Posteroanterior view; left wrist X-ray; pediatric patient (girl, age 12.2). 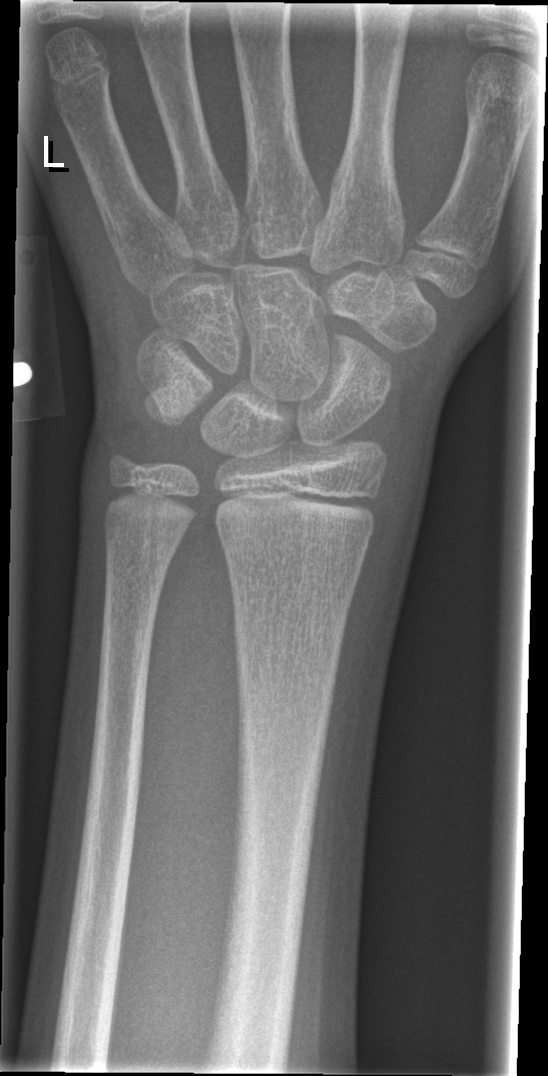 fracture: none labeled